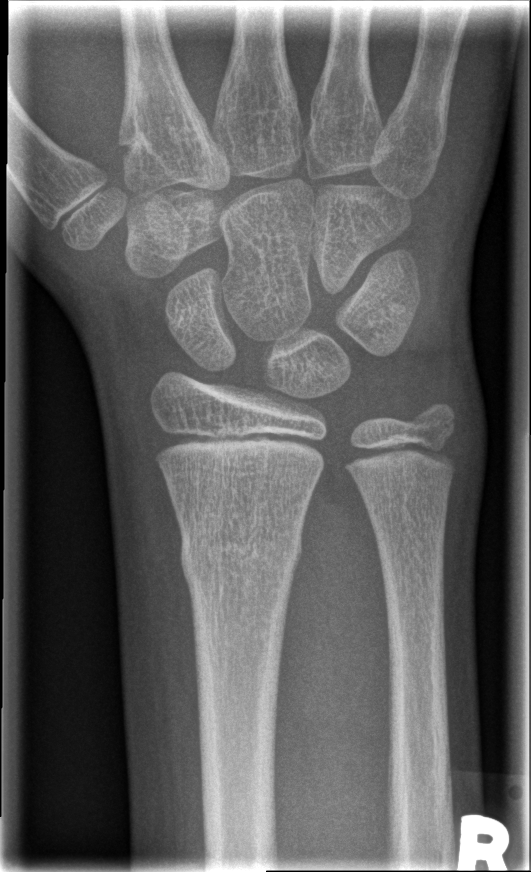

Right plain radiograph of the wrist | AP projection.
fracture: [178, 516, 304, 592]